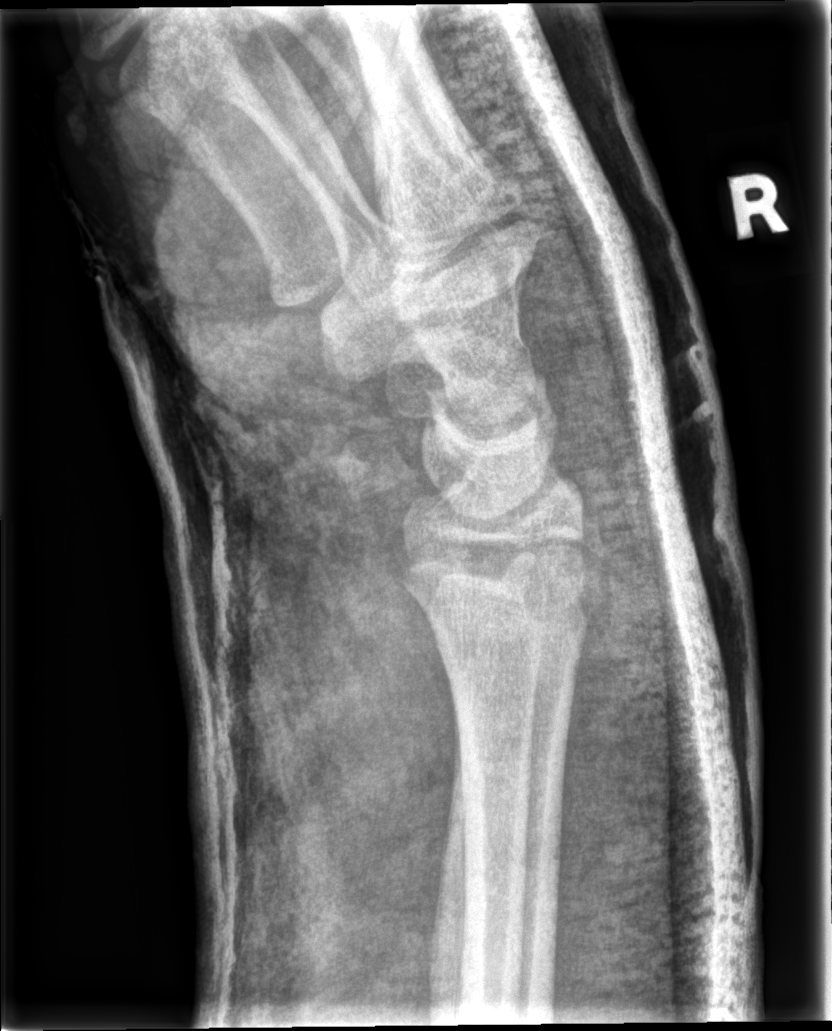
Lateral projection, right wrist XR, age 15.8 y, male, in cast, image width 119.8 mm
Boxes as x1,y1,x2,y2 (top-left / bottom-right, pixel units).
Fx — [x1=398, y1=520, x2=594, y2=595].